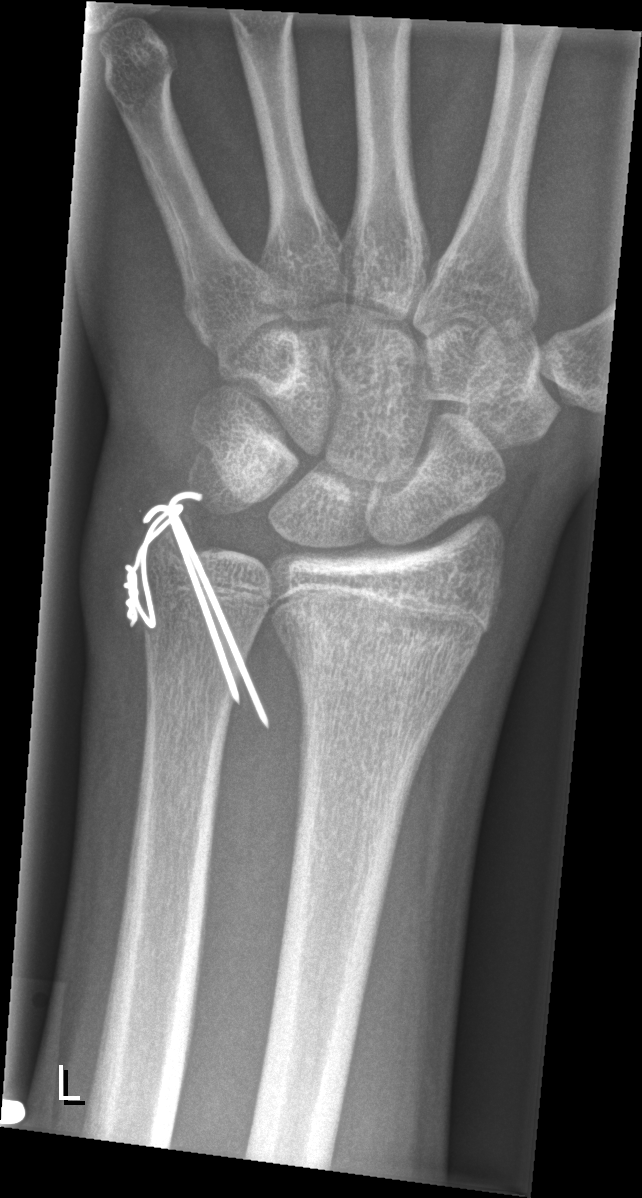

Left wrist plain radiograph of the wrist; AP projection; male, 15.5 yo —
Bone fracture identified at bbox(271, 600, 490, 699); bbox(145, 489, 193, 574).
Metallic implant identified at bbox(119, 489, 271, 731).